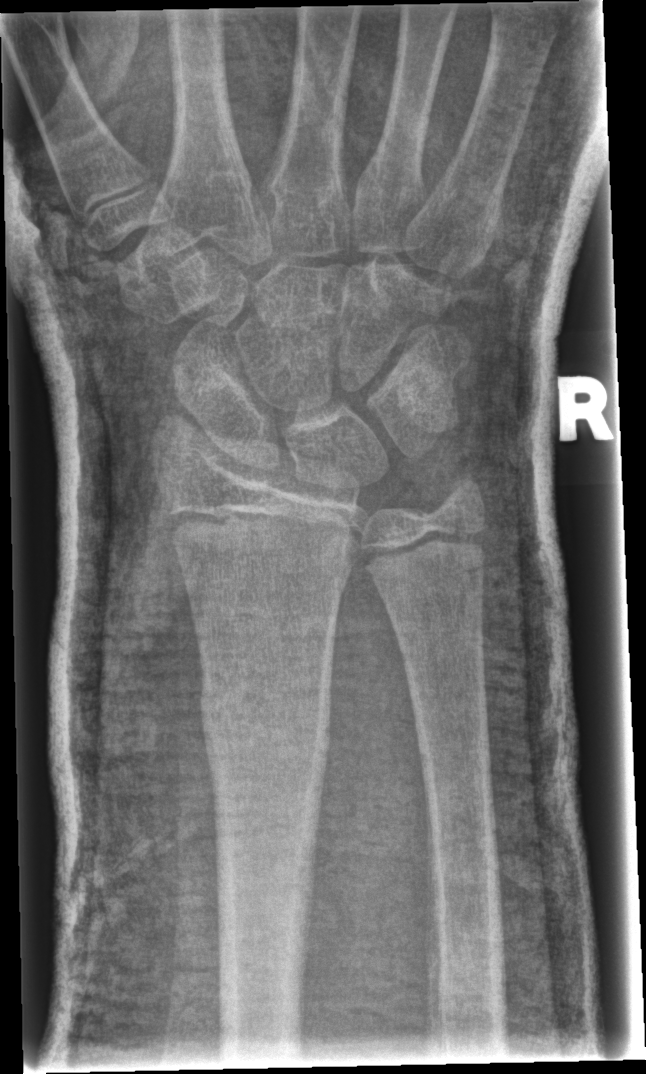 Posteroanterior view; right wrist radiograph; 11.8y F; follow-up
Fx = 2 @ (196, 683, 333, 775) (436, 465, 492, 528)